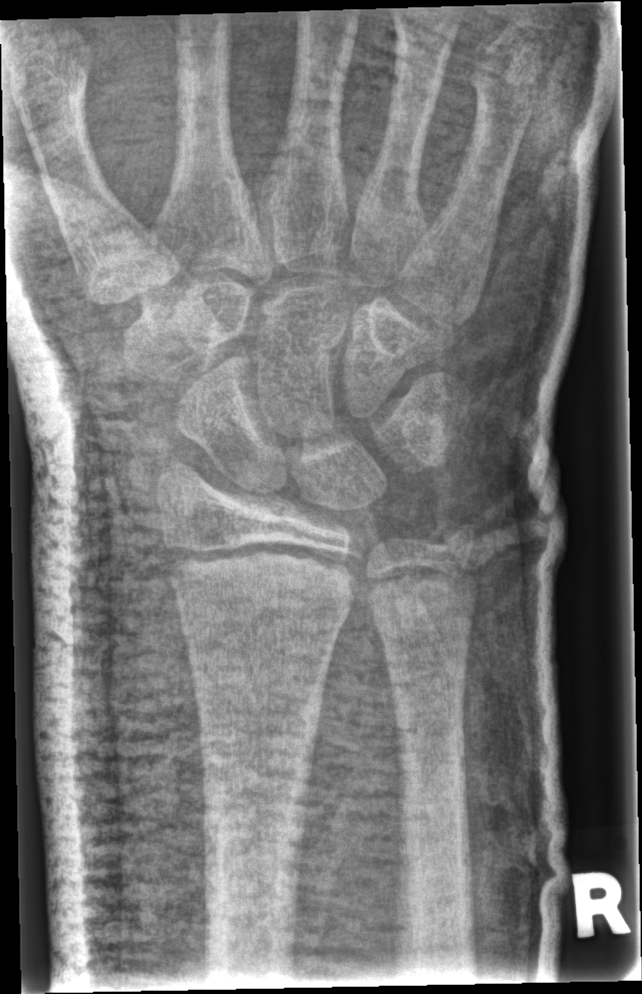
PA/AP; right wrist radiograph; detector: Siemens:
AO code = 23r-E/1; 23u-E/7
Fracture = present but not clearly seen in this view